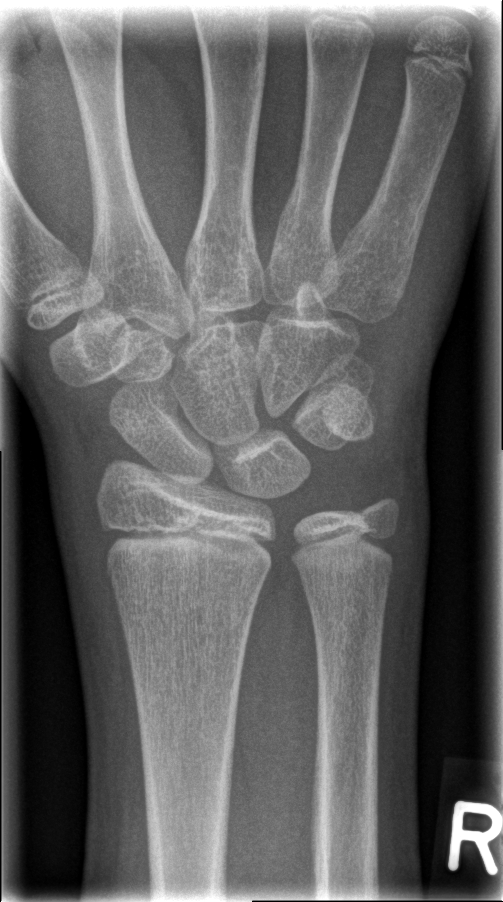
PA projection | Rt plain radiograph of the wrist | pediatric patient (girl, age 12)
Fx: none.